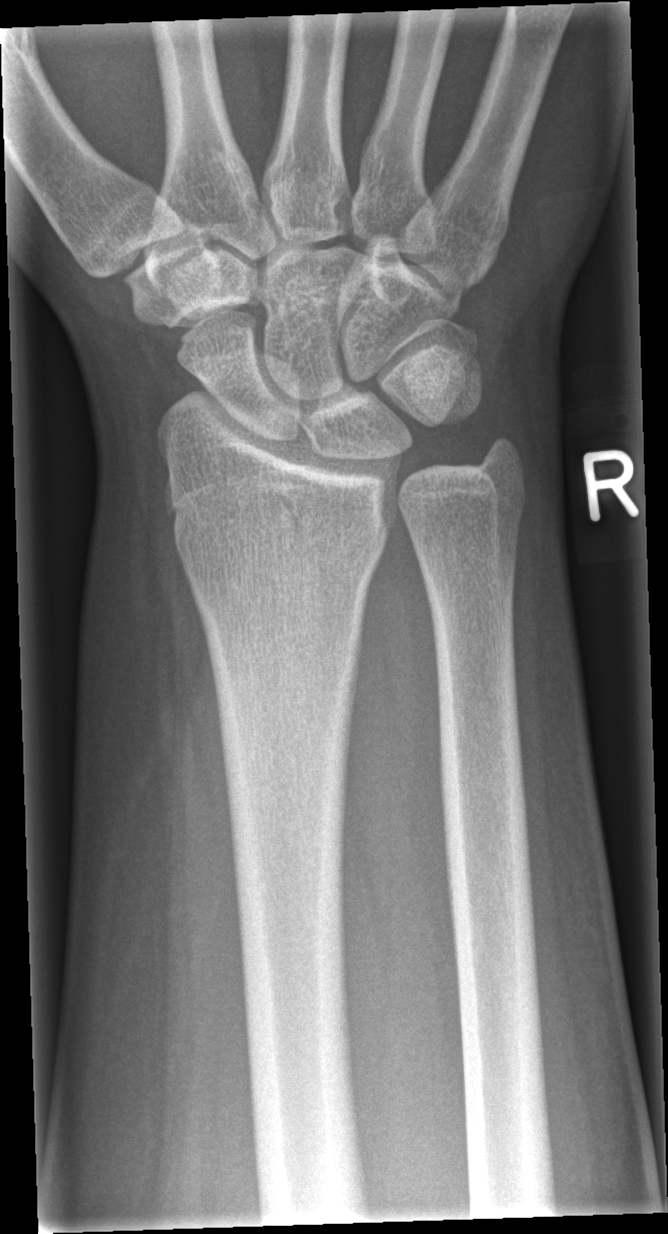 Right pediatric wrist radiograph | posteroanterior | 668 by 1234 pixels.
{"ao": "23r-M/2.1", "fracture": "1 @ (left=168, top=484, right=396, bottom=572)"}